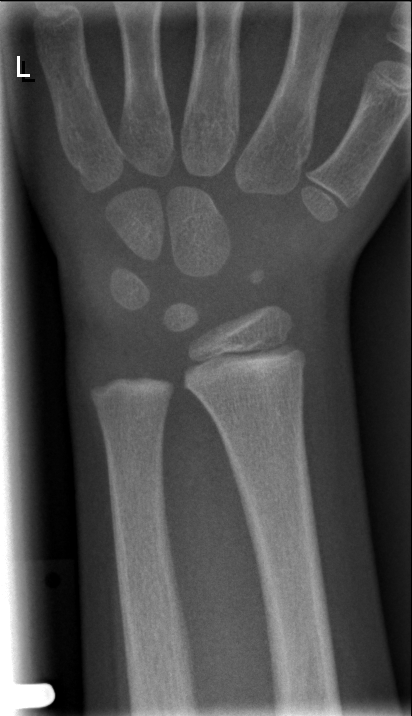 PA/AP view | left wrist X-ray | 4.6y F:
- No fracture labeled.